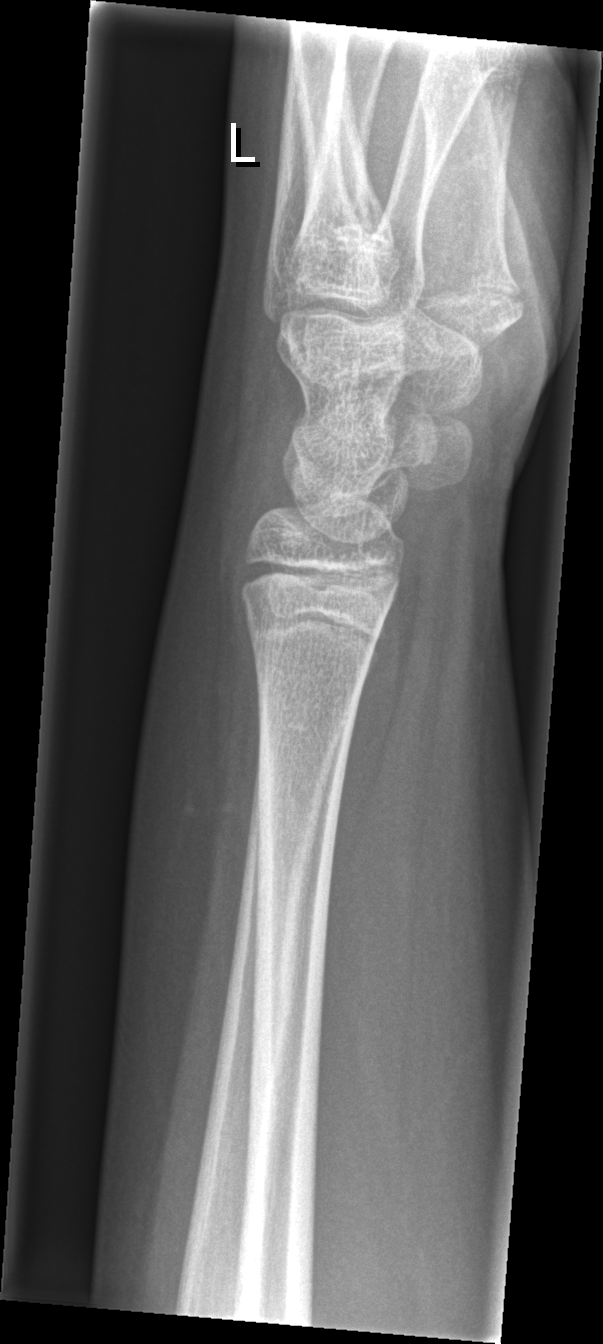 Lateral view · left wrist plain film · acquired on Siemens · 603 x 1344 px
Q: Is there a fracture?
A: No fracture bounding box